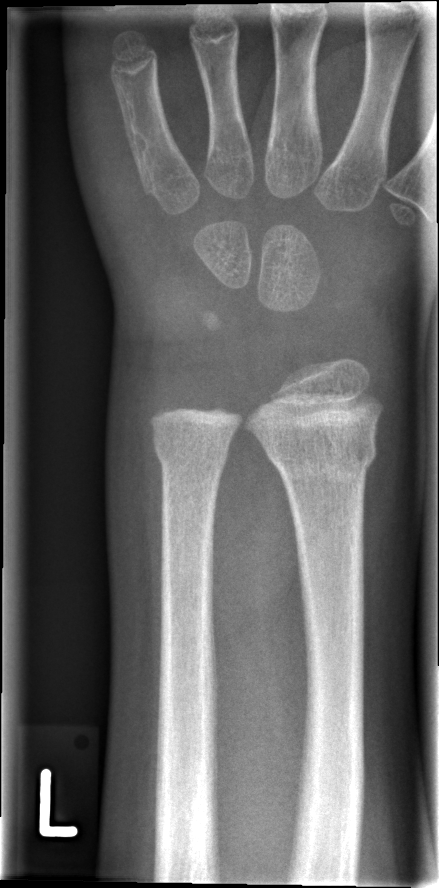

Left wrist XR, posteroanterior view, 3.3-year-old boy.
Q: Is there a fracture?
A: Fractures — 257 424 381 483 | 150 430 233 483
Q: AO code?
A: Fracture classified AO/OTA 23r-M/3.1; 23u-M/2.1